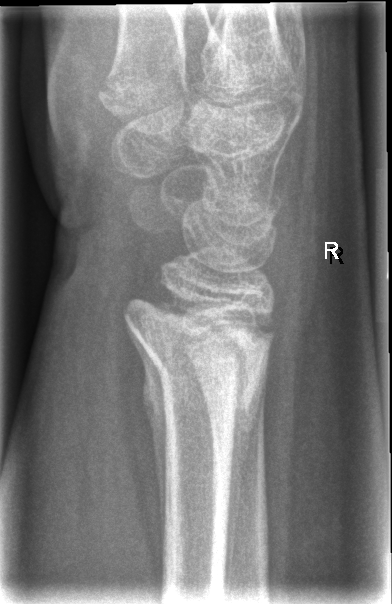
Right wrist X-ray · lateral · image width 56.4 mm · 392 x 604 px:
{
  "periostealreaction": "1 @ [x1=124, y1=318, x2=168, y2=554]",
  "fracture": "[x1=121, y1=284, x2=275, y2=442]"
}